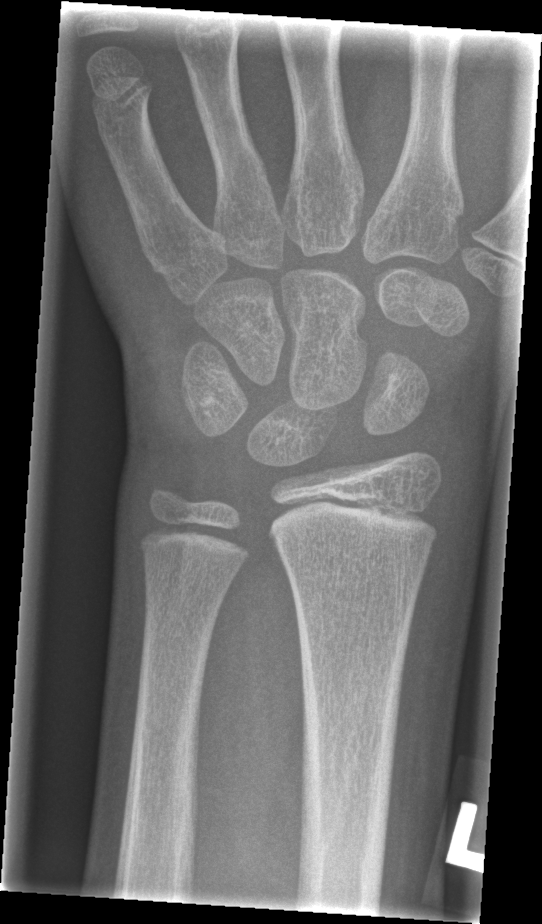
Left wrist radiograph · frontal projection · pediatric patient (male, age 10) · index exam · 542 by 924 pixels.
Q: Is there a fracture?
A: Fx: none